Rt pediatric wrist radiograph | posteroanterior | boy, 13 yo | cast in situ:

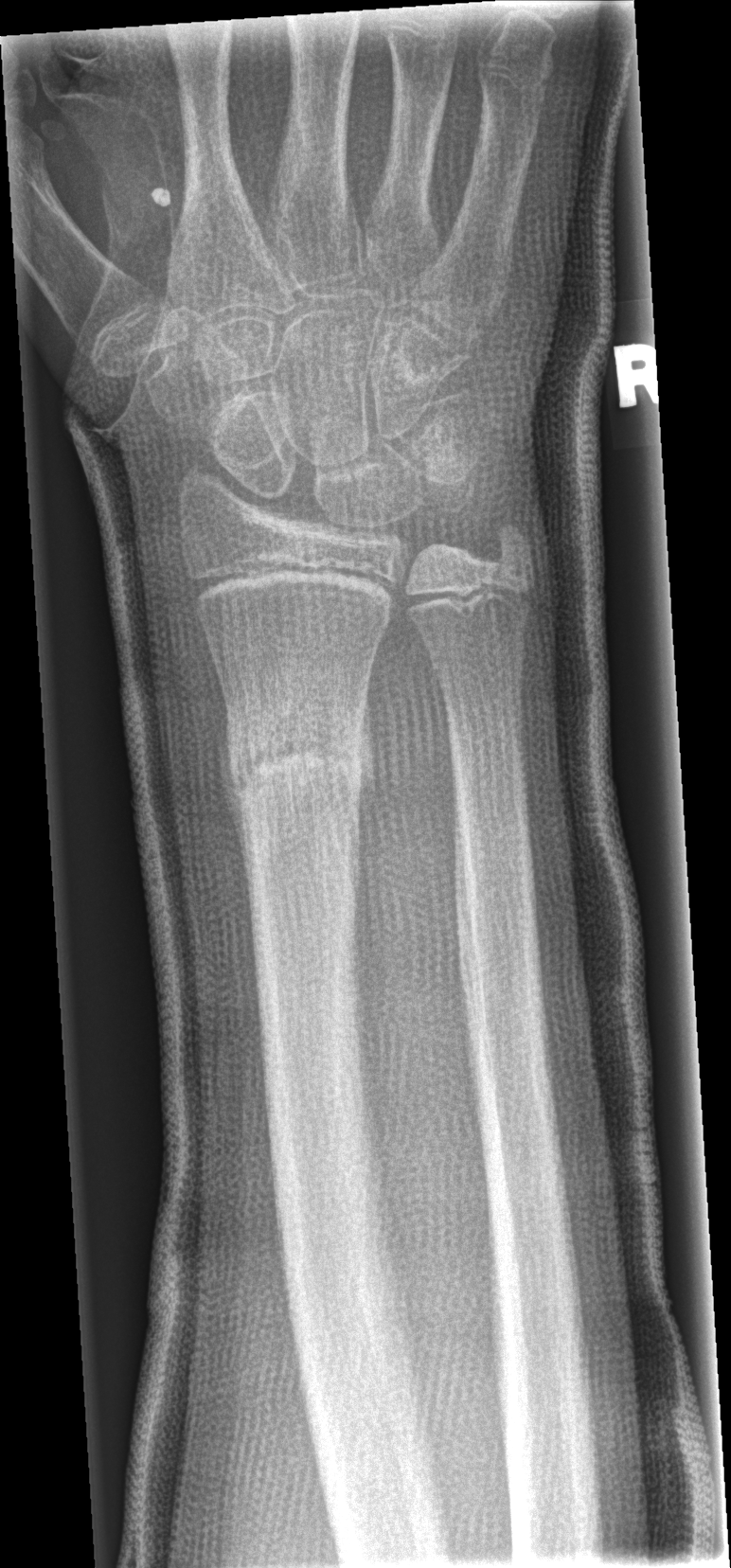

Fracture classified AO/OTA 23r-M/3.1.
Bone fracture: (left=221, top=731, right=373, bottom=811).